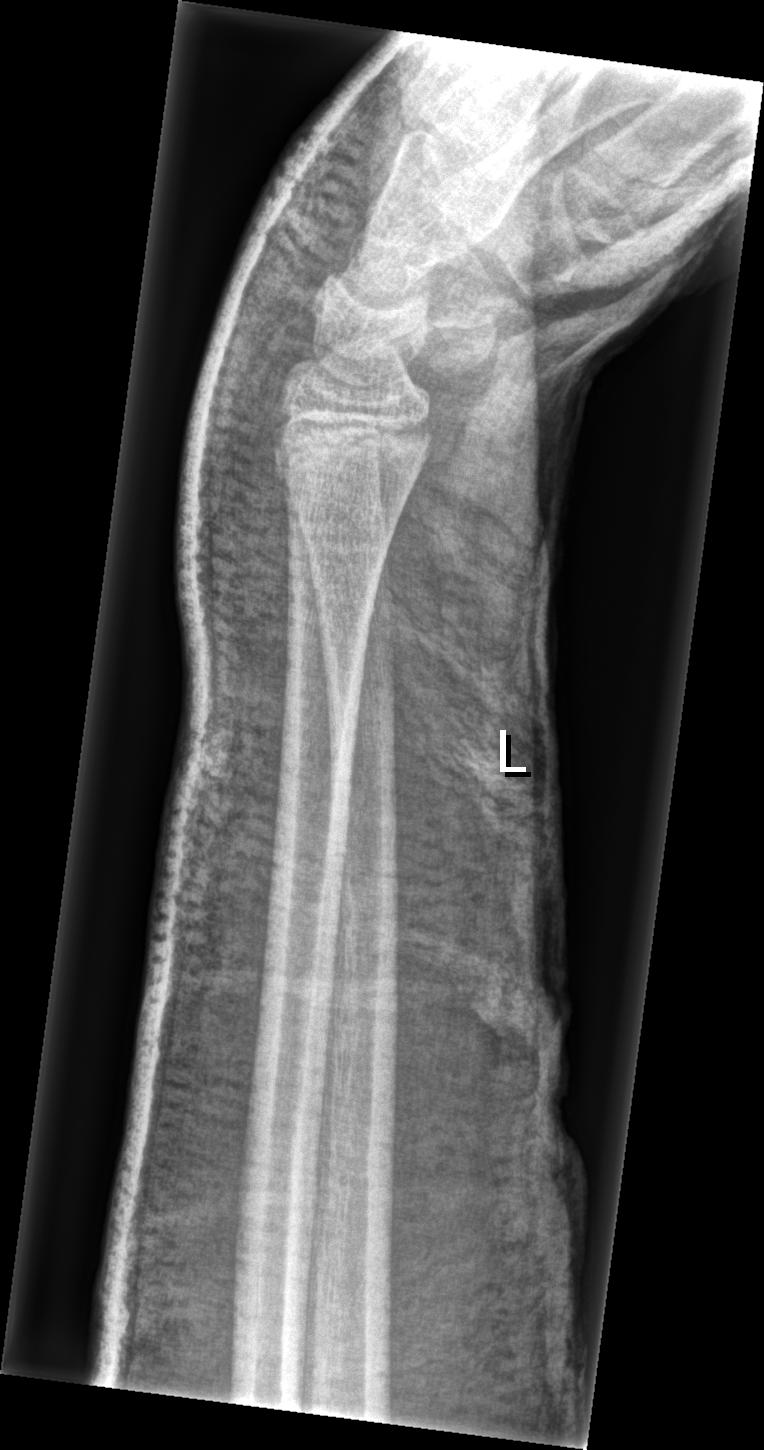
Lt pediatric wrist radiograph · lateral · follow-up · cast present · image size 764x1450 —
Bounding boxes in image-pixel xyxy.
One fracture at [266, 410, 439, 494].